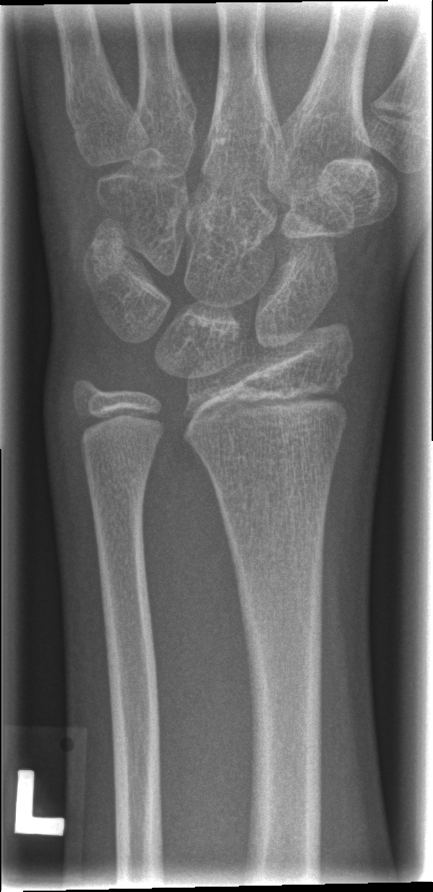 PA/AP view, left plain radiograph of the wrist, 10y F, image 62.4 mm wide.
{
  "fracture": "none labeled"
}